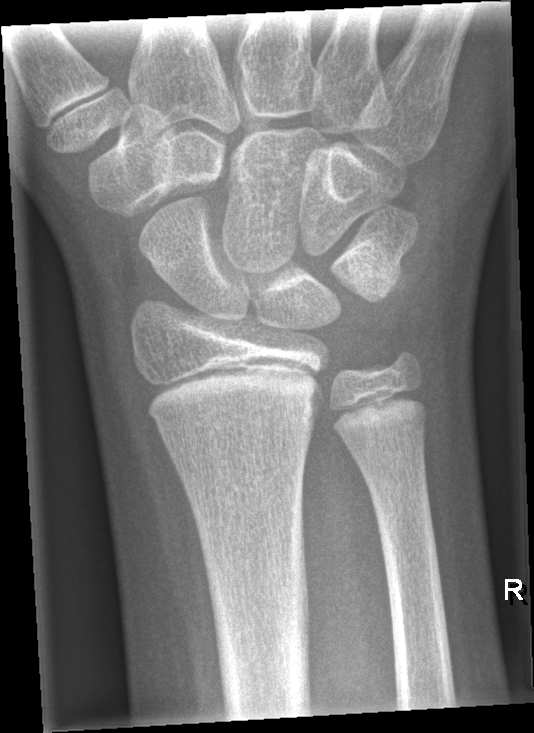
AP · right wrist XR · Siemens:
Fx: none labeled